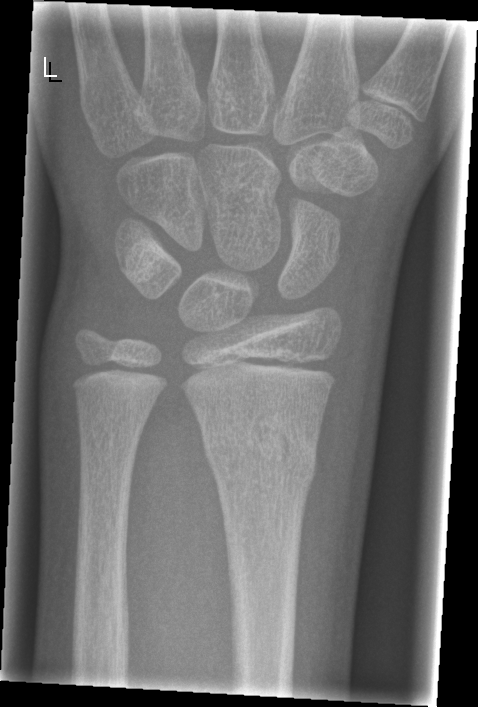

Posteroanterior projection · left wrist radiograph · 478 by 707 pixels
  # pixel coordinates, top-left origin, xyxy
  fracture: 1 @ [199, 417, 319, 490]